Right wrist X-ray; posteroanterior; pediatric patient (male, age 6.7); follow-up; in cast; Siemens; 832x1095:
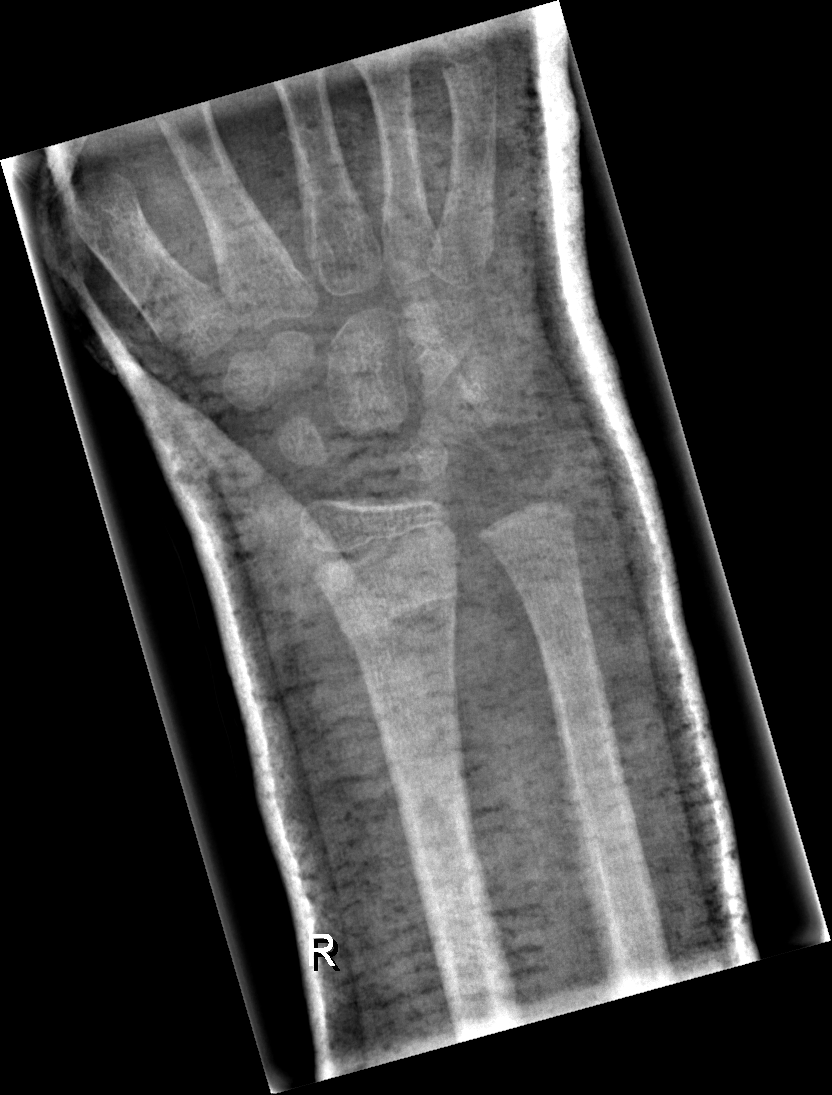

{
  "_coords": "coordinates are [x1, y1, x2, y2] in image pixels",
  "fracture": "(left=321, top=560, right=461, bottom=653)",
  "ao": "23r-M/3.1"
}